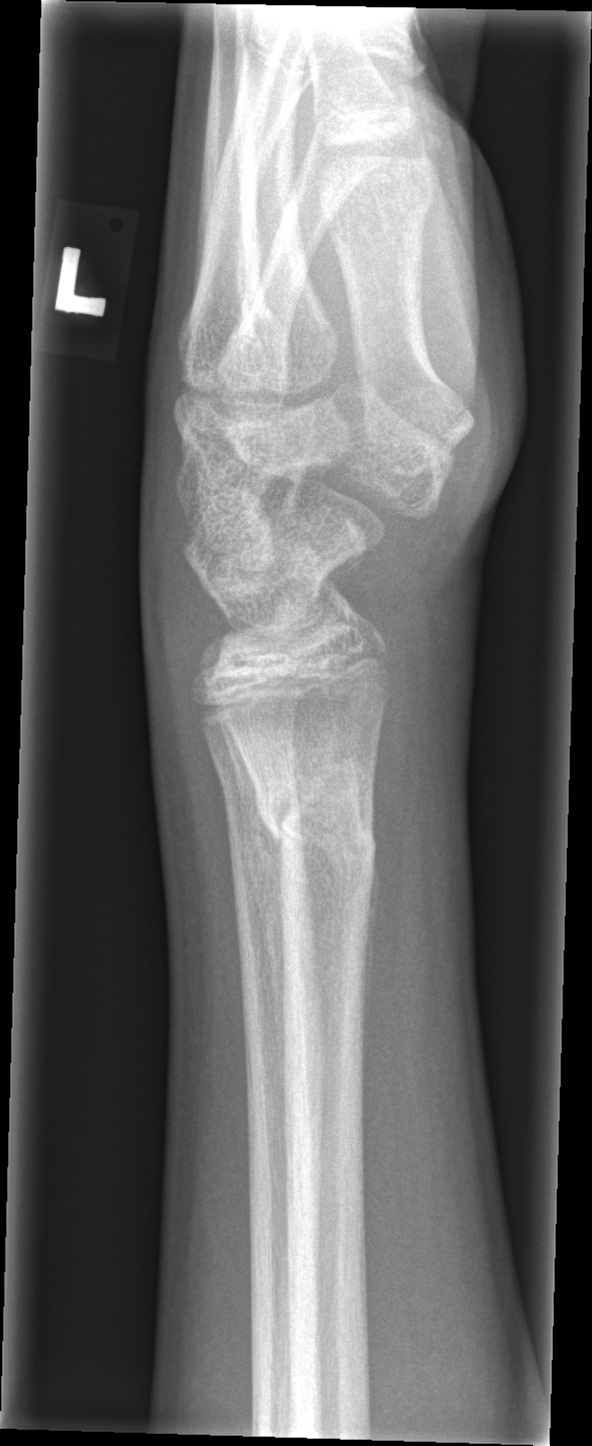

Lateral projection; L pediatric wrist radiograph —
* Periosteal thickening: [218, 715, 287, 1070]; [361, 852, 380, 1036].
* Bone fracture identified at [250, 746, 384, 879]; [217, 758, 297, 872].
* Reduced bone mineral density.